Lateral projection · left wrist pediatric wrist radiograph · in cast —
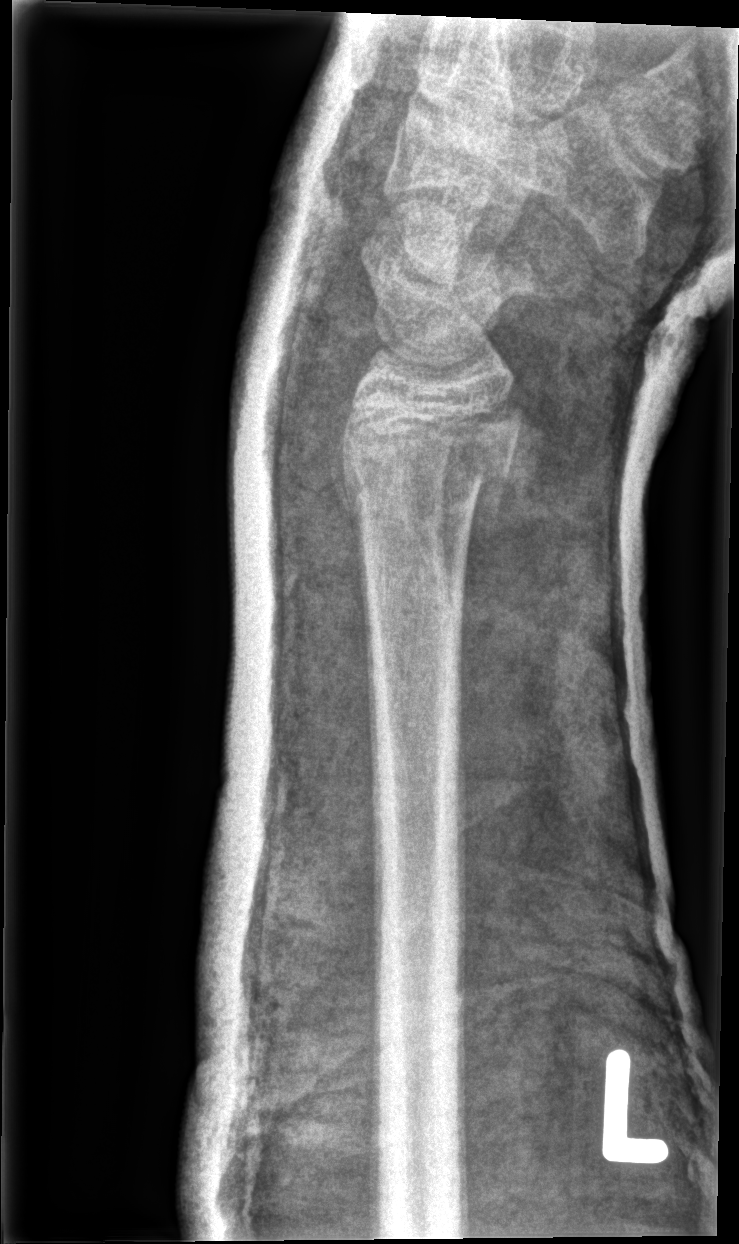
AO/OTA: 23r-M/3.1; 23u-E/7
fracture: 1 @ (332, 417, 521, 526)